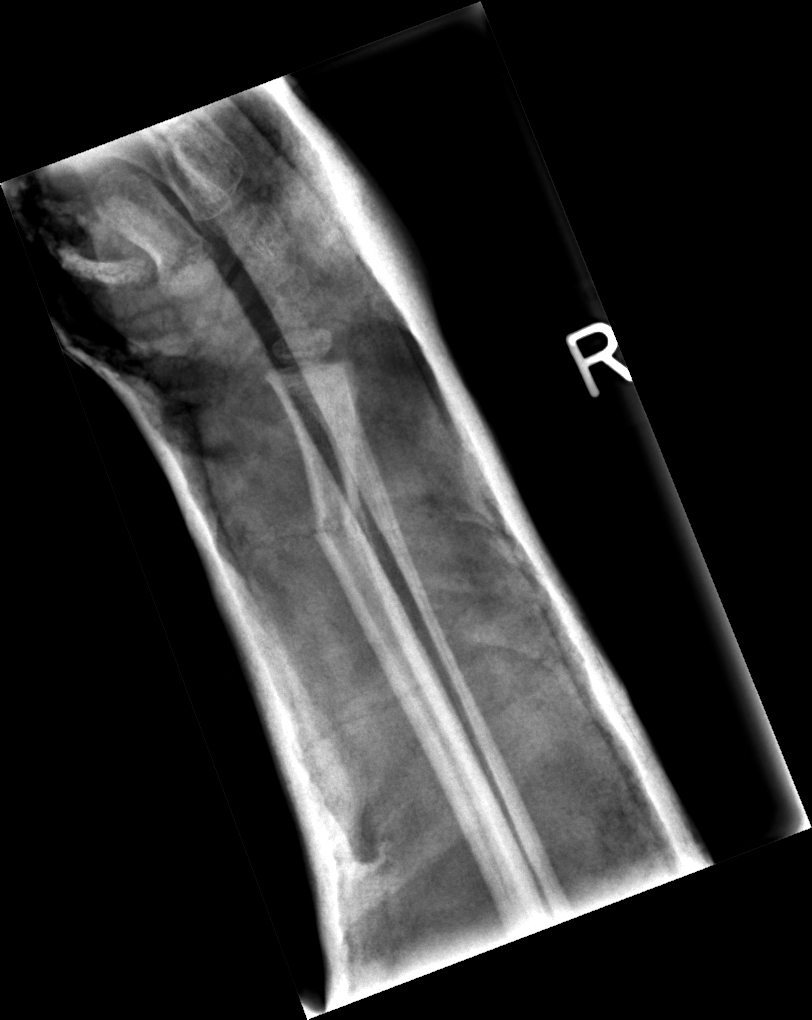

Lateral view | right wrist radiograph | girl, 4.1 yo | cast in situ | acquired on Siemens | 812x1020:
(boxes as x1,y1,x2,y2 (top-left / bottom-right, pixel units))
Bone fracture = 1 @ (left=309, top=491, right=370, bottom=554)
AO classification = 23r-M/3.1